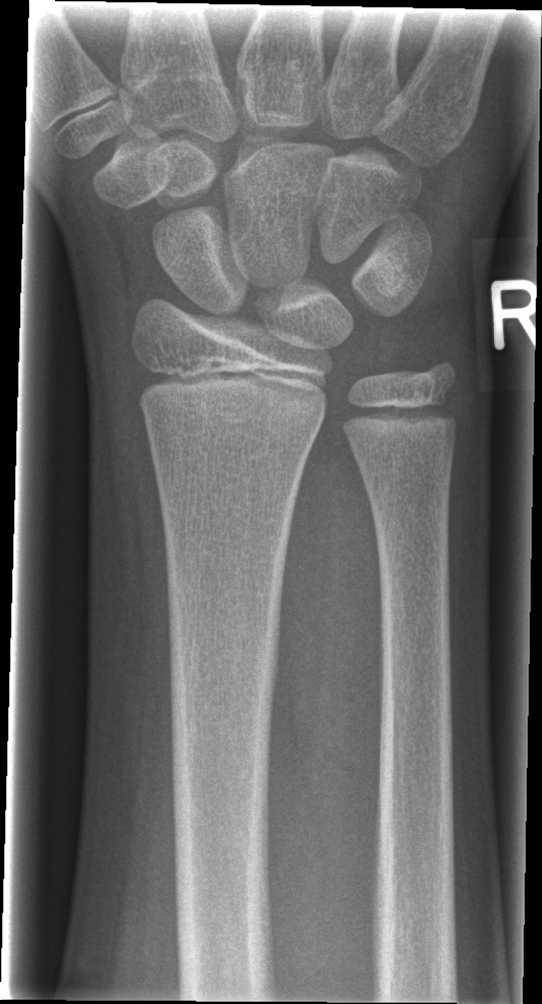
AP, right wrist plain film, boy, 11.2 yo, initial study, 542x1004.
No fracture bounding box.